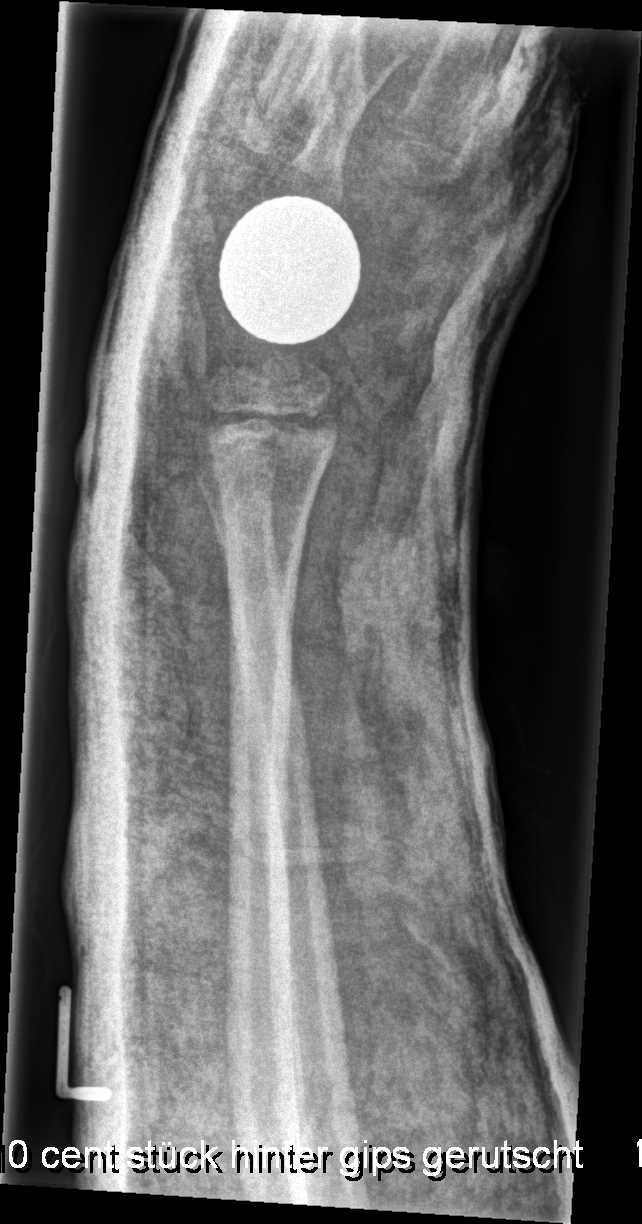
Lt plain radiograph of the wrist; lat view; 10.7y M; cast present.
Pixel coordinates, top-left origin, xyxy. Hardware identified at 216,190,363,341. AO code 23r-E/1. Bone fracture identified at 198,398,345,461.